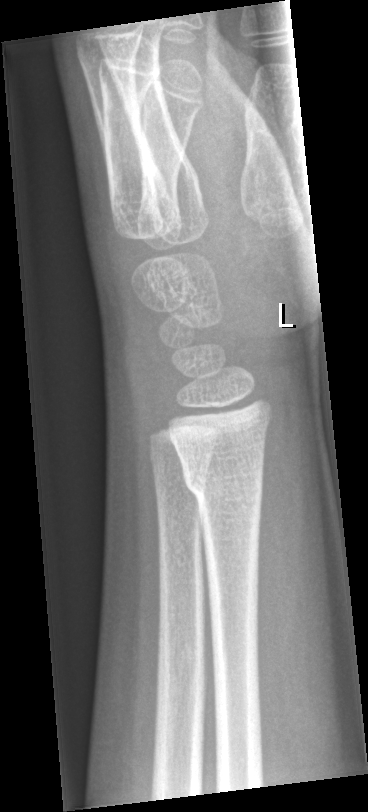
Lateral view · L wrist radiograph · age 3.9 y, female · image width 53.0 mm —
(boxes as x1,y1,x2,y2 (top-left / bottom-right, pixel units))
Fracture = <180,462>-<267,501>